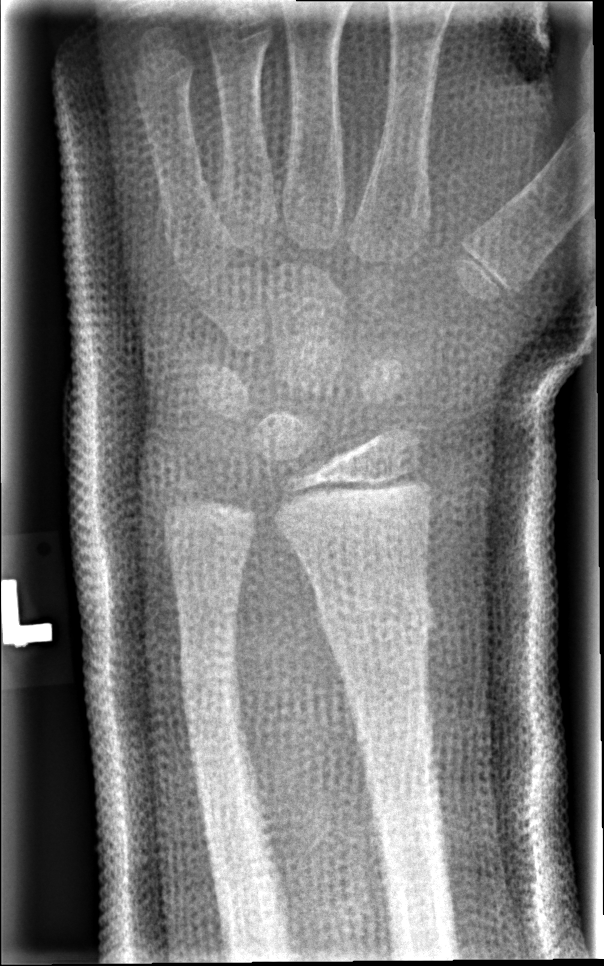

Lt wrist X-ray | PA/AP projection | age 7.4 y, boy | cast in situ.
Fx: 2 @ (313, 584, 439, 646); (177, 642, 243, 729)